Posteroanterior projection; Rt wrist X-ray; follow-up —

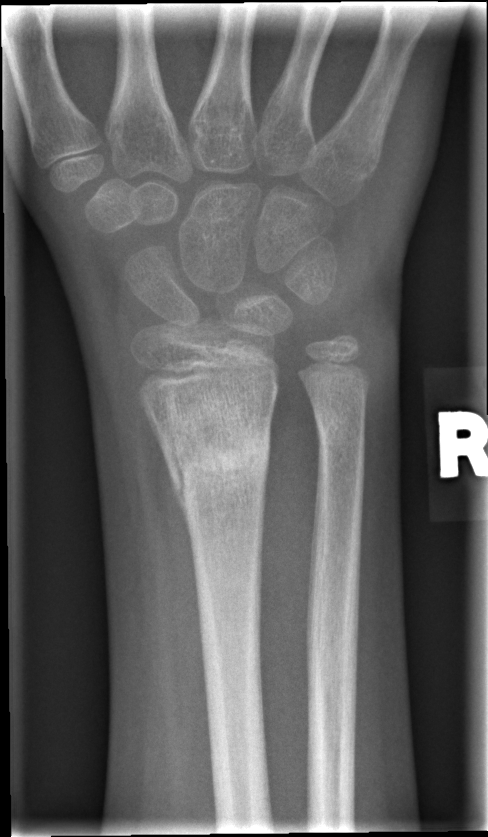
Findings: Bone fracture — (left=156, top=406, right=274, bottom=512).